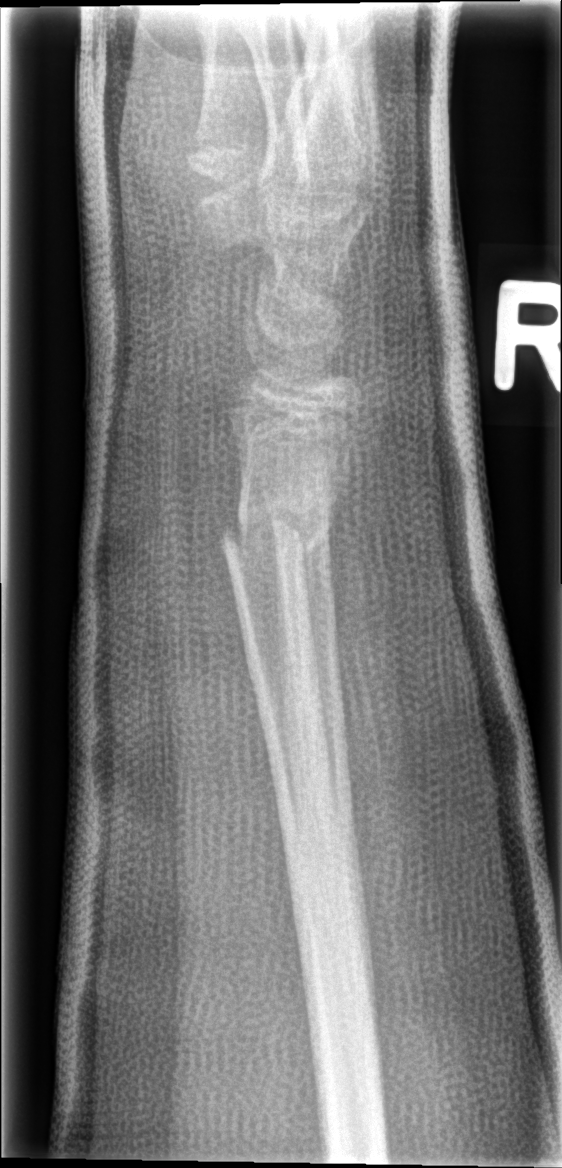

Lat view, right wrist XR, imaged through cast
FINDINGS: (bounding boxes in image-pixel xyxy) Fx: [x1=219, y1=485, x2=327, y2=582]. AO/OTA classification: 23r-M/3.1; 23u-E/7.